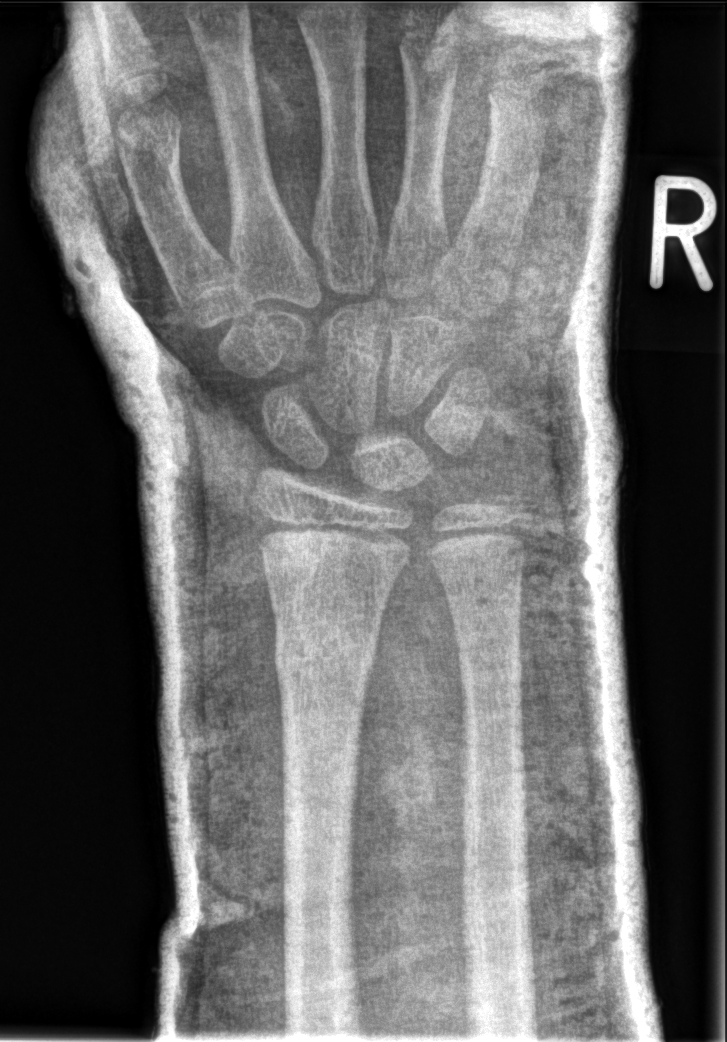

R wrist X-ray; PA/AP projection; female, 8.2 yo; follow-up; cast present
(coordinates are [x1, y1, x2, y2] in image pixels)
Bone fracture: 2 @ 271,622,381,691; 472,474,538,538